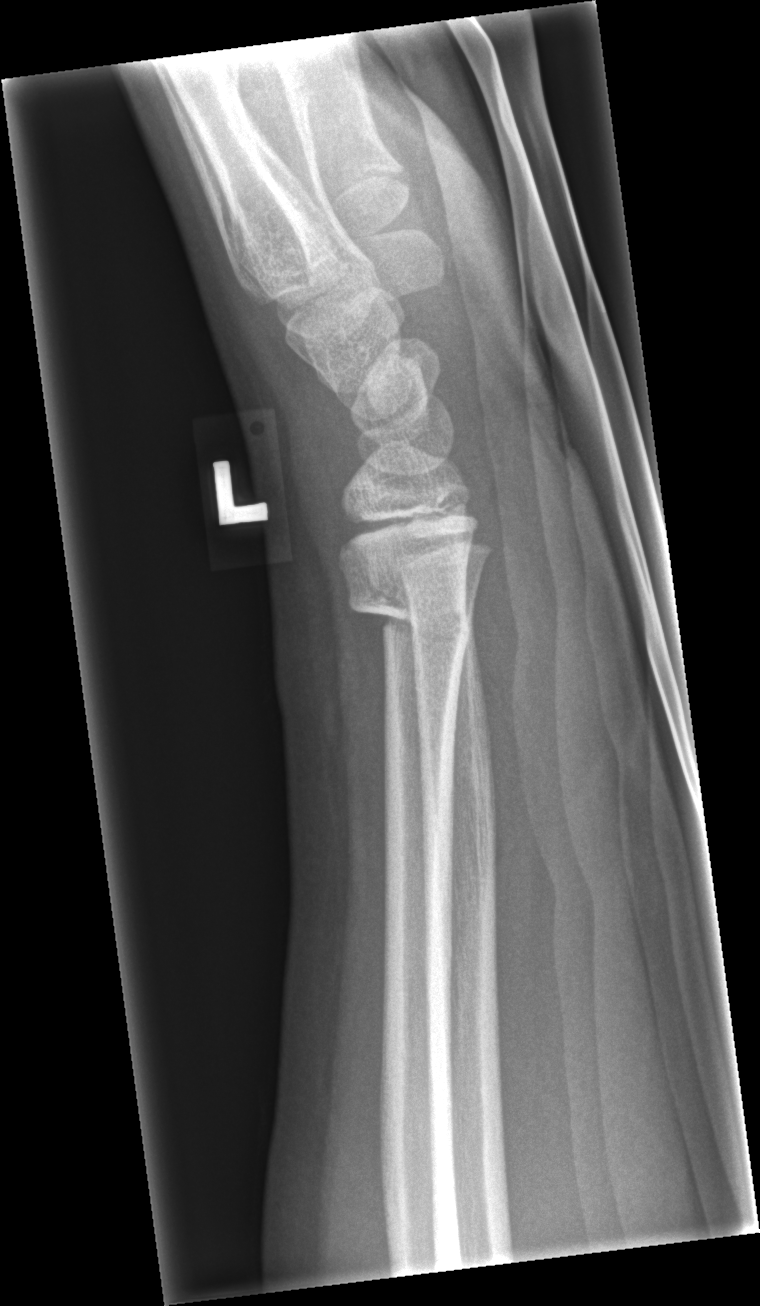 Lt wrist radiograph; lateral view
Findings: (coordinates are [x1, y1, x2, y2] in image pixels) Fracture identified at [x1=340, y1=570, x2=477, y2=650]. AO/OTA classification: 23r-M/3.1.